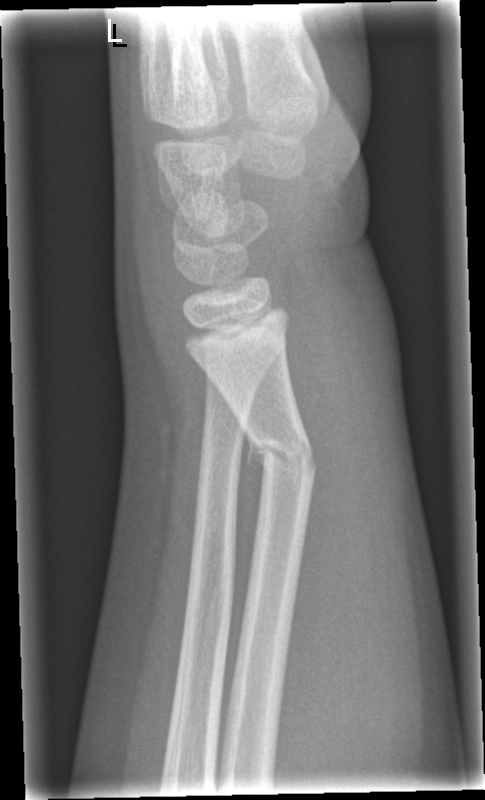
L wrist X-ray | lat view | age 5.1 y, girl | initial study | image width 69.8 mm
* Fracture classified AO/OTA 23r-M/3.1; 23u-E/7.
* Bone fracture — <242,426>-<319,487>.